Frontal · Rt wrist X-ray · boy, 16.7 yo · Siemens:

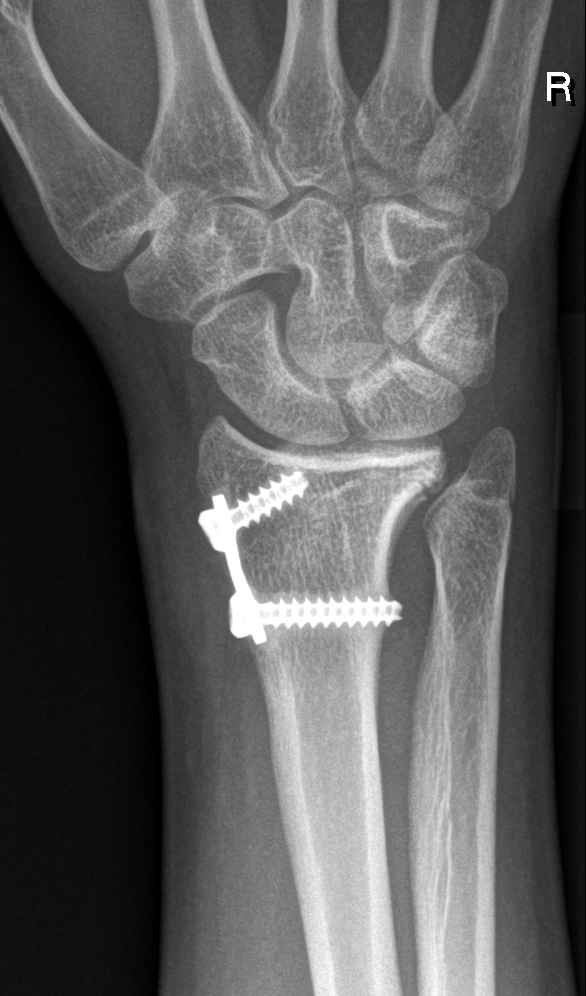

Metallic implant = 1 @ (left=194, top=461, right=405, bottom=656)
Osseous anomaly = 1 @ (left=378, top=415, right=528, bottom=566)
Fracture = none labeled